L plain radiograph of the wrist · lateral view 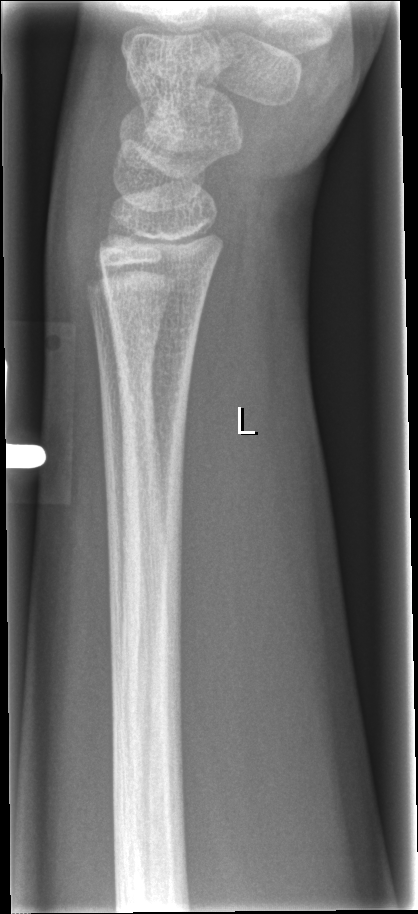
Findings: No fracture labeled.